Posteroanterior projection; left wrist plain film; 14.2y M; follow-up; 583 x 1390 px — 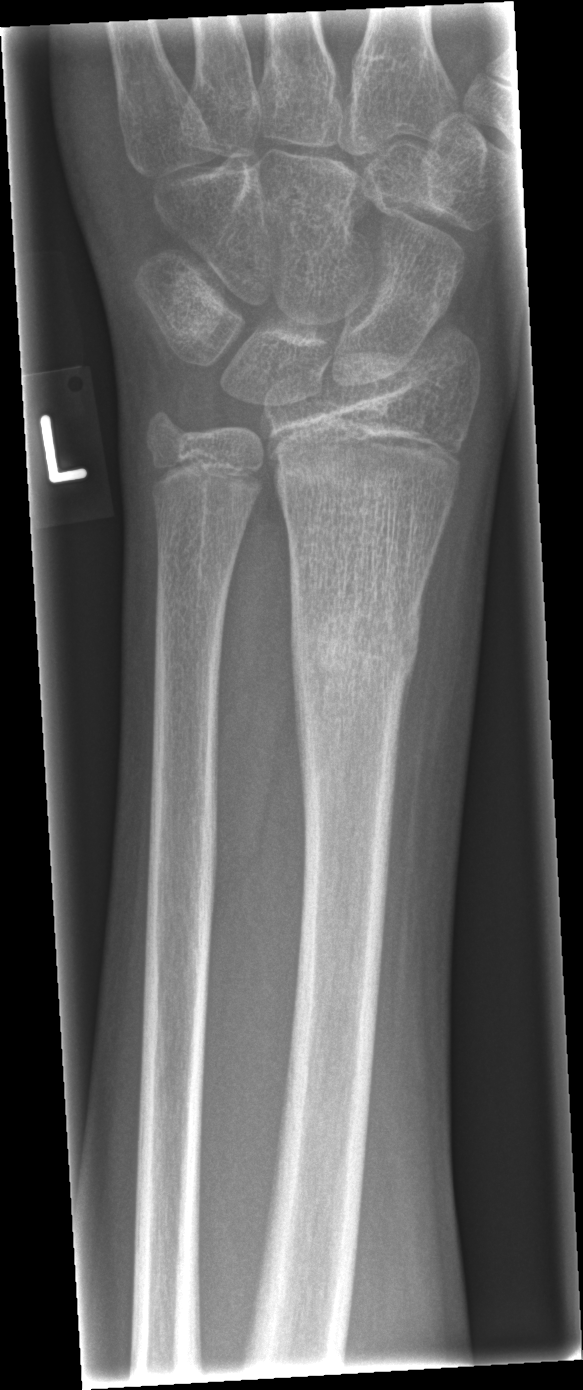 FINDINGS — (boxes as x1,y1,x2,y2 (top-left / bottom-right, pixel units)) Fx identified at (285, 599, 425, 700). AO/OTA classification: 23r-M/2.1. Osteopenia.